Lat · R wrist radiograph:

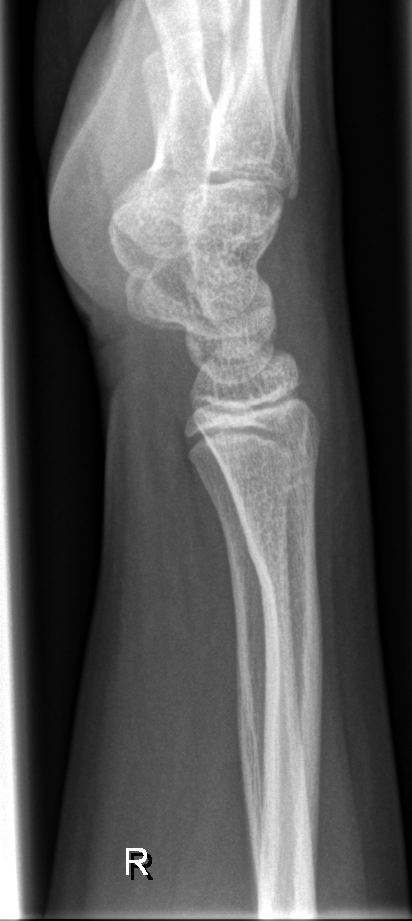 Fracture — (241, 517, 323, 603).